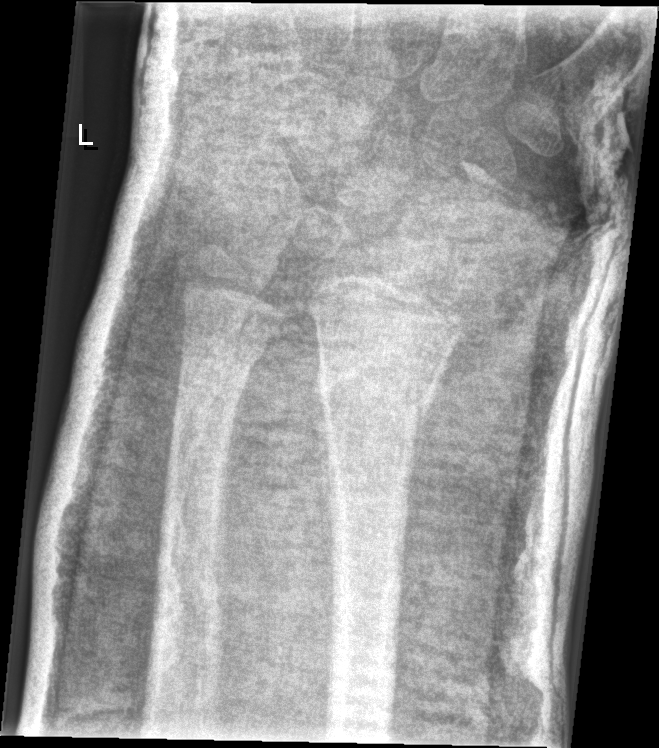

Left wrist pediatric wrist radiograph · PA/AP · age 9.8 y, boy · cast in situ
AO/OTA classification: 23r-M/3.1; 23u-M/2.1. Periosteal new bone identified at [x1=310, y1=335, x2=333, y2=584], [x1=405, y1=389, x2=437, y2=524]. Fx identified at [x1=311, y1=354, x2=441, y2=420] [x1=175, y1=331, x2=273, y2=390].